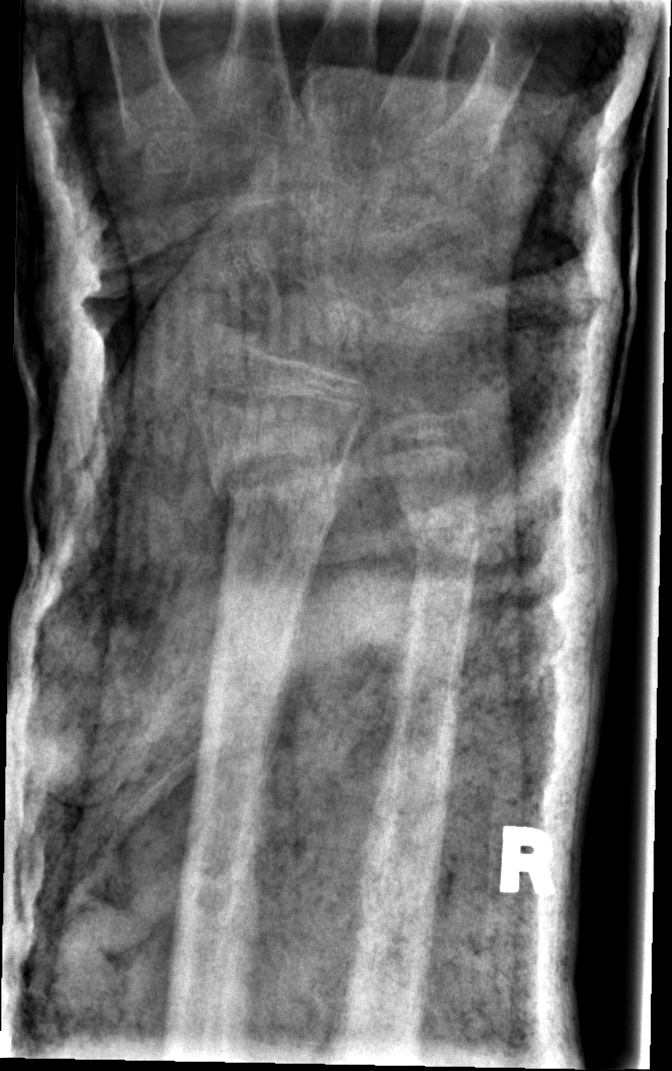

PA/AP projection; R wrist plain film:
Bone fractures — (left=211, top=439, right=337, bottom=530), (left=396, top=490, right=486, bottom=572).